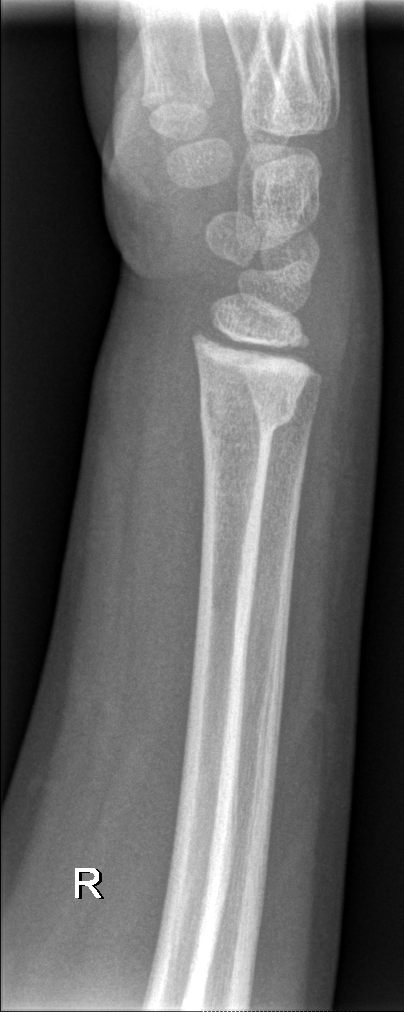

Right wrist plain film · lateral view · girl, 6.9 yo · presentation radiograph
{
  "fracture": "[x1=196, y1=382, x2=300, y2=441]",
  "ao": "23r-M/2.1"
}